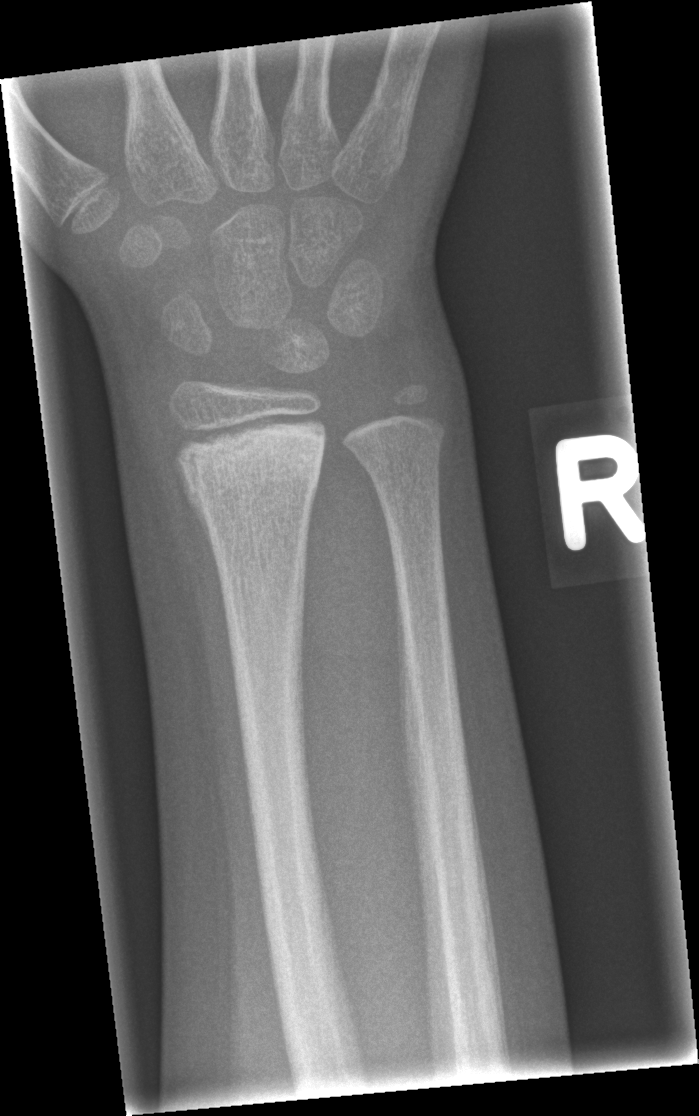

R wrist radiograph · AP projection · 8.8-year-old boy:
Findings: (coordinates are [x1, y1, x2, y2] in image pixels) Reduced bone mineral density. Bone fracture — (176, 427, 328, 523). Fracture classified AO/OTA 23r-E/2.1.